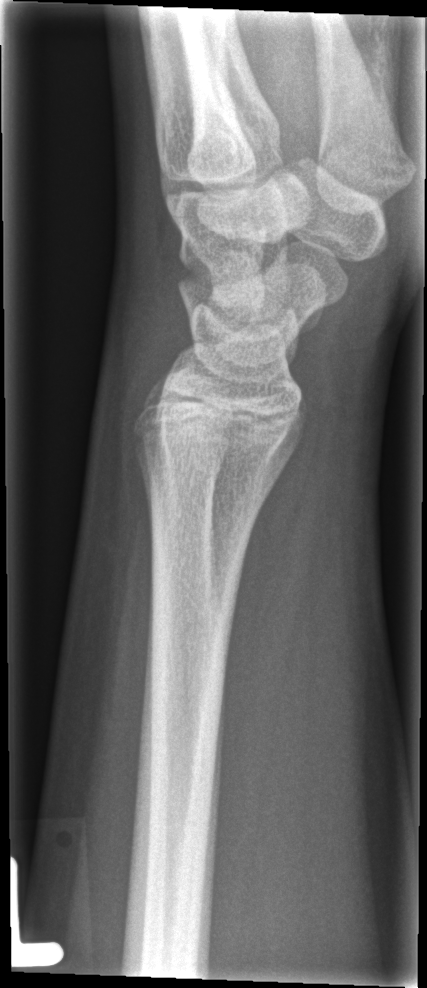 Left wrist plain film, lateral view, 427 x 988 px
No fracture bounding box.